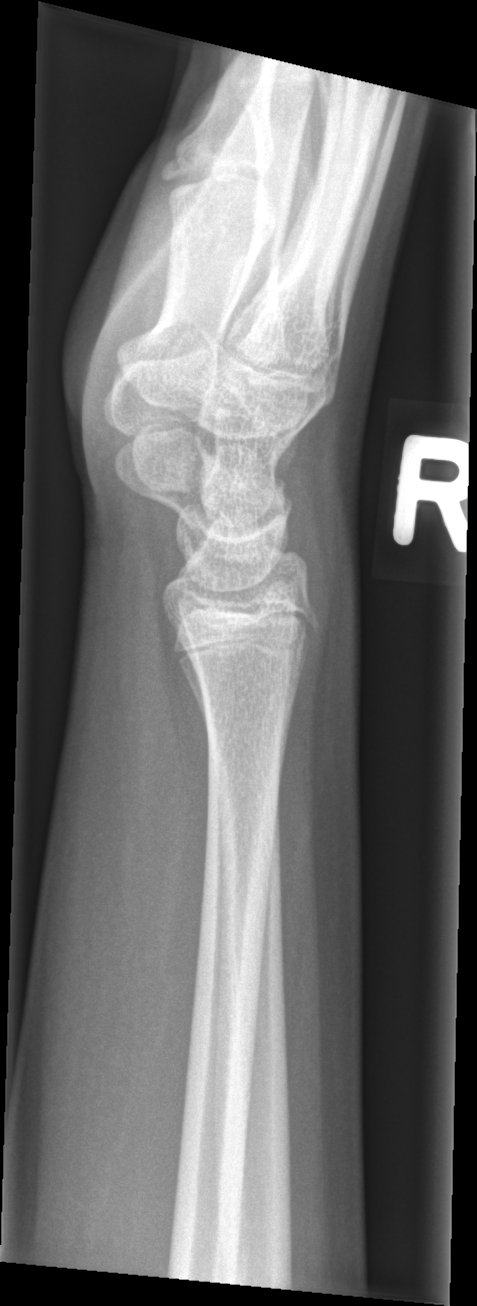 R wrist XR | lat.
FINDINGS: Fracture: none labeled.